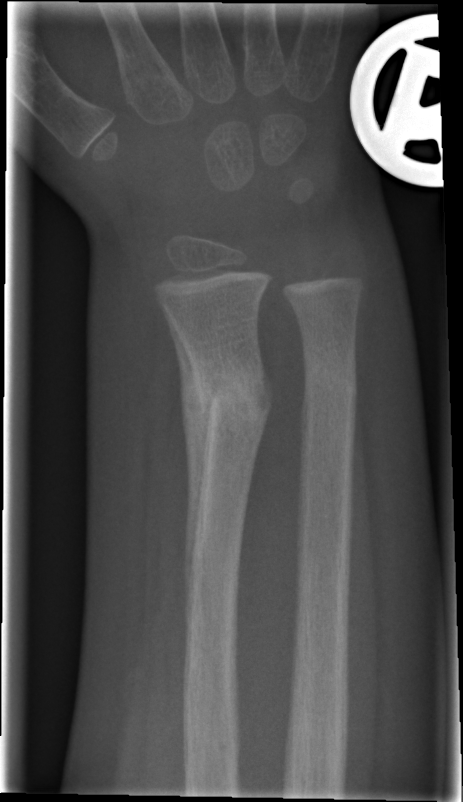 Right wrist plain film; PA projection; 66.7 mm image width; 463 by 802 pixels
{"periostealreaction": "(163, 306, 213, 639)", "fracture": "(183, 360, 273, 434); (296, 355, 362, 408)", "osteopenia": "present", "ao": "23r-M/3.1; 23u-M/2.1"}